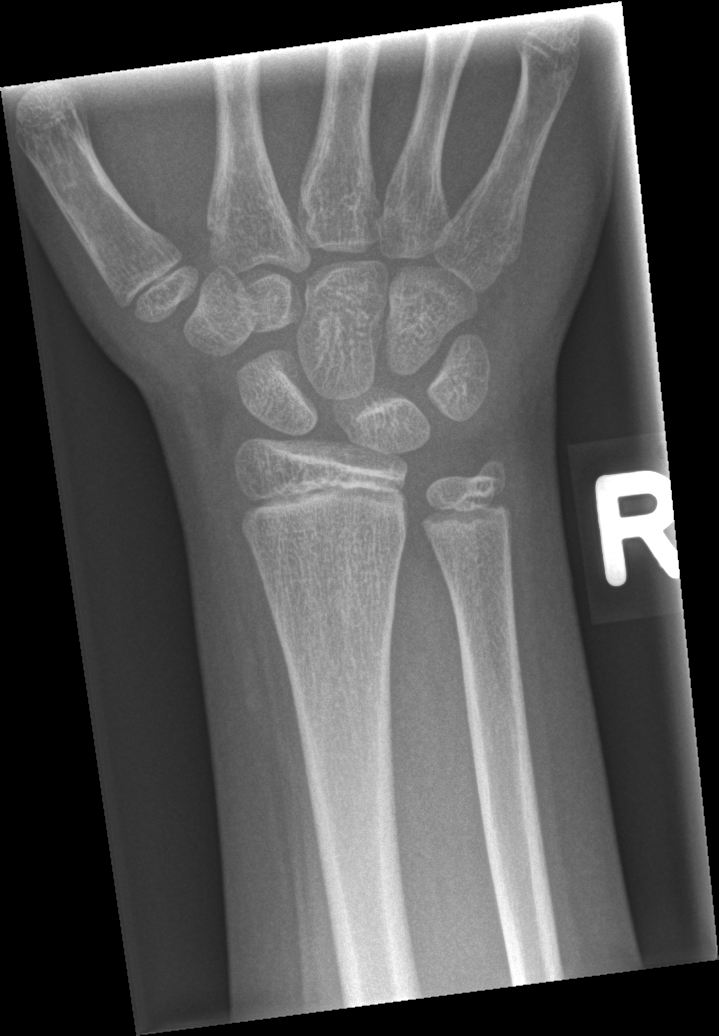

Right wrist plain radiograph of the wrist · PA · 11.1y M · acquired on Siemens · 719 by 1036 pixels —
{"fracture": "present but not clearly seen in this view", "ao": "23r-M/2.1"}